AP view; right wrist XR; female, 5.8 yo; cast in situ:

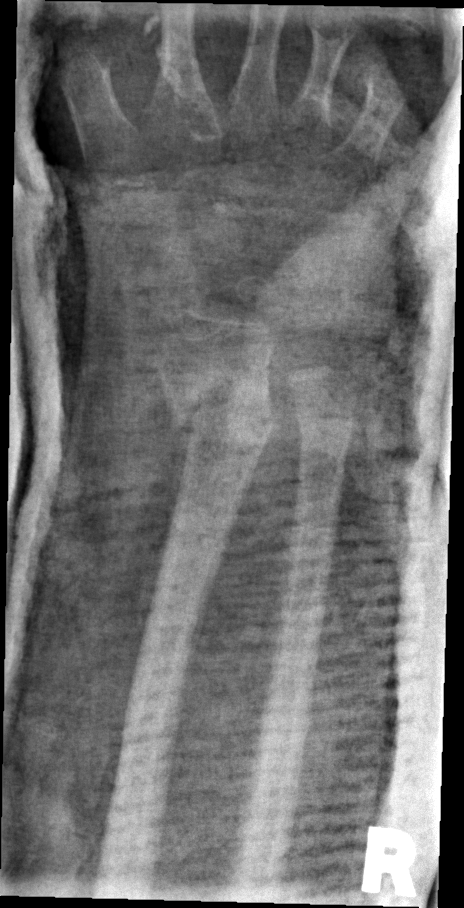
Q: Fracture present?
A: Fractures — 168 389 278 466 | 291 399 360 446